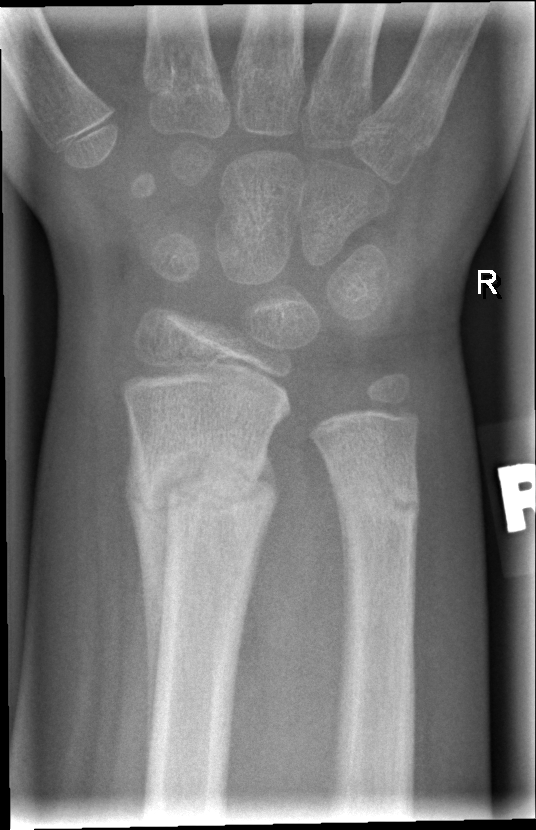
Right wrist XR; AP view; follow-up study:
  # coordinates are [x1, y1, x2, y2] in image pixels
  periostealreaction: (left=121, top=452, right=173, bottom=794), (left=253, top=446, right=279, bottom=497)
  osteopenia: present
  fracture: 2 @ (left=124, top=444, right=282, bottom=551), (left=333, top=471, right=423, bottom=538)
  ao: 23r-M/3.1; 23u-M/2.1